PA/AP; Lt wrist XR; male, 14.6 yo; equivocal findings; acquired on Siemens —
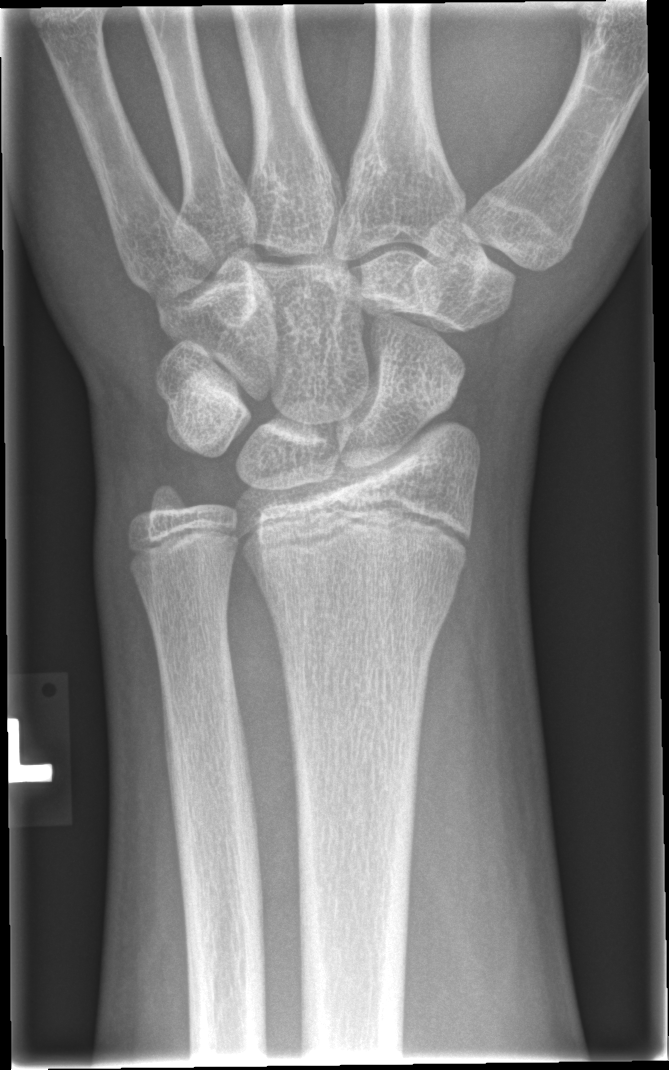

FINDINGS — One Fx at (left=257, top=554, right=464, bottom=657).